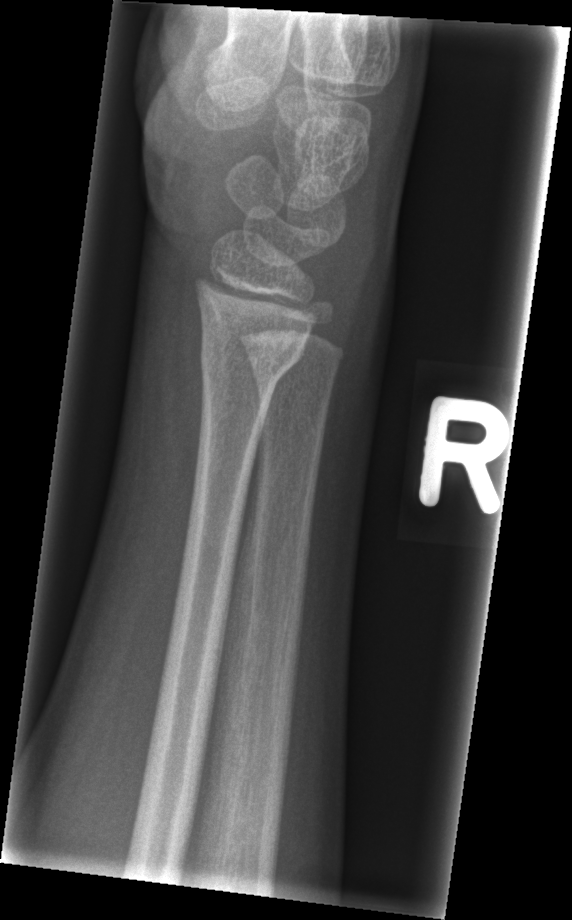

Lat projection · right wrist plain radiograph of the wrist · pediatric patient (male, age 7.5) · index exam.
# boxes as x1,y1,x2,y2 (top-left / bottom-right, pixel units)
ao: 23r-M/2.1
fracture: 197 334 310 401